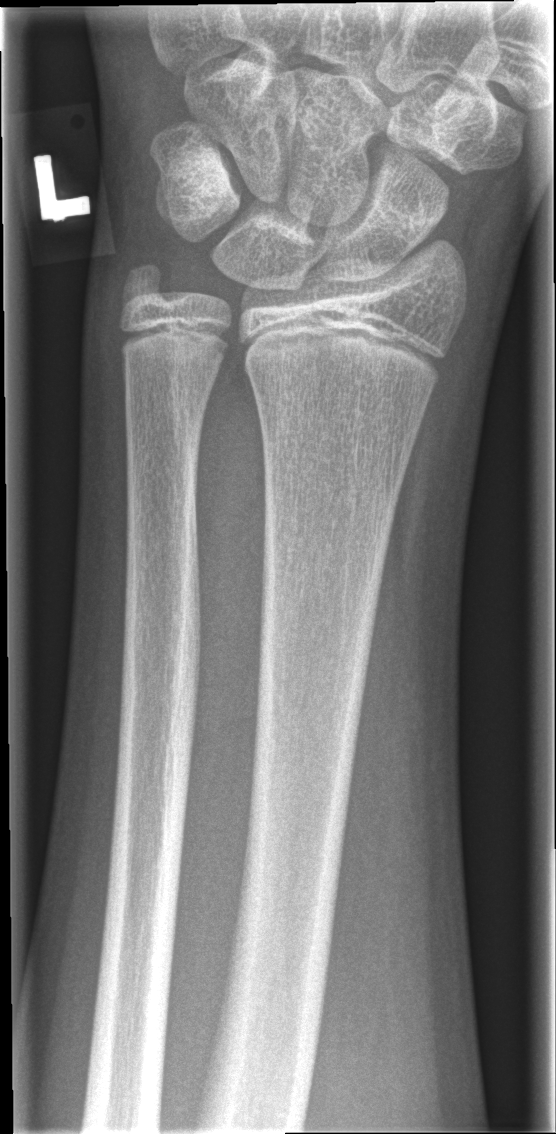

Lt wrist plain film, AP projection:
Fx: none labeled